Left plain radiograph of the wrist · frontal projection · pediatric patient (boy, age 9.7) · follow-up · image 95.0 mm wide:

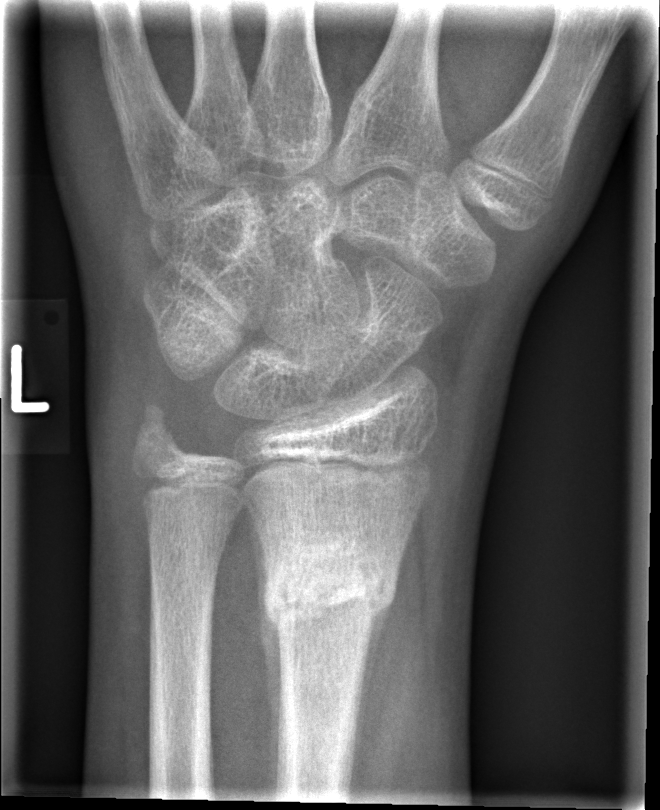
Two periosteal thickening at [250, 510, 286, 800] [348, 600, 393, 796]. Fractures — [264, 532, 391, 641] [128, 395, 194, 467].